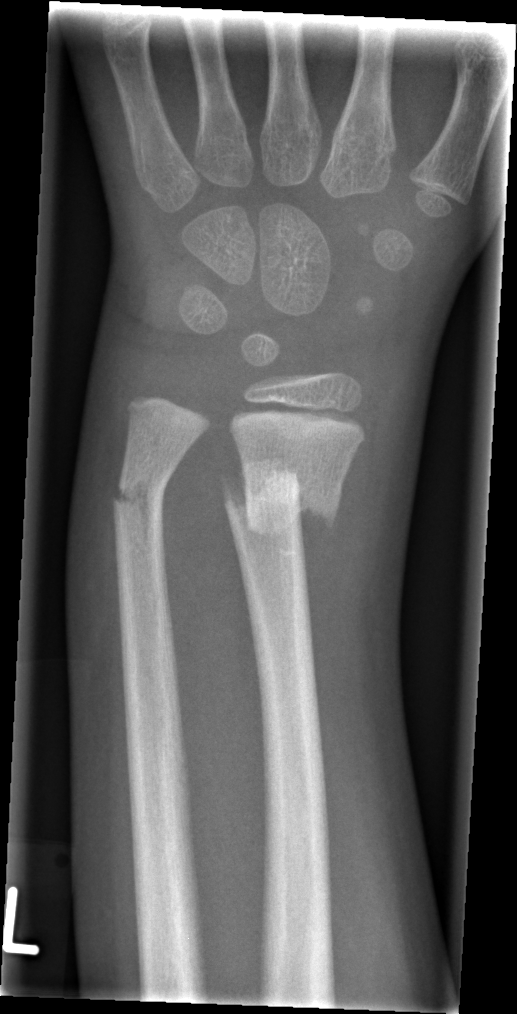
Left wrist plain radiograph of the wrist, posteroanterior —
• Fx identified at [x1=219, y1=455, x2=345, y2=544], [x1=111, y1=457, x2=181, y2=531].